L plain radiograph of the wrist, lat view, presentation radiograph:
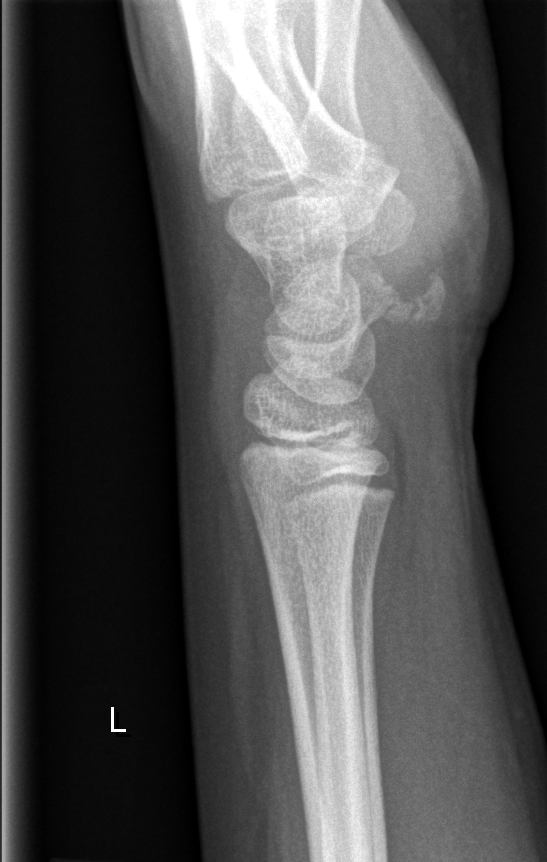 Fracture = none labeled